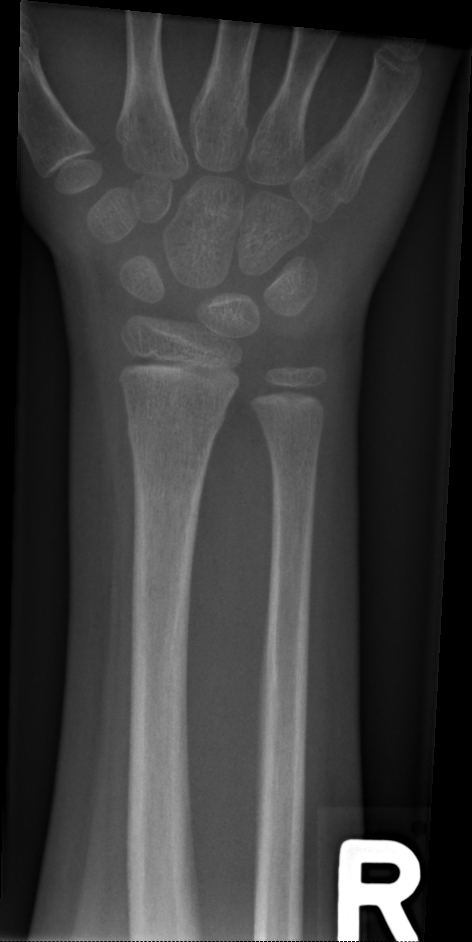
Rt pediatric wrist radiograph, PA/AP projection, 6.8-year-old female, presentation radiograph:
Q: Is there a fracture?
A: Fx — bbox(122, 402, 228, 456)